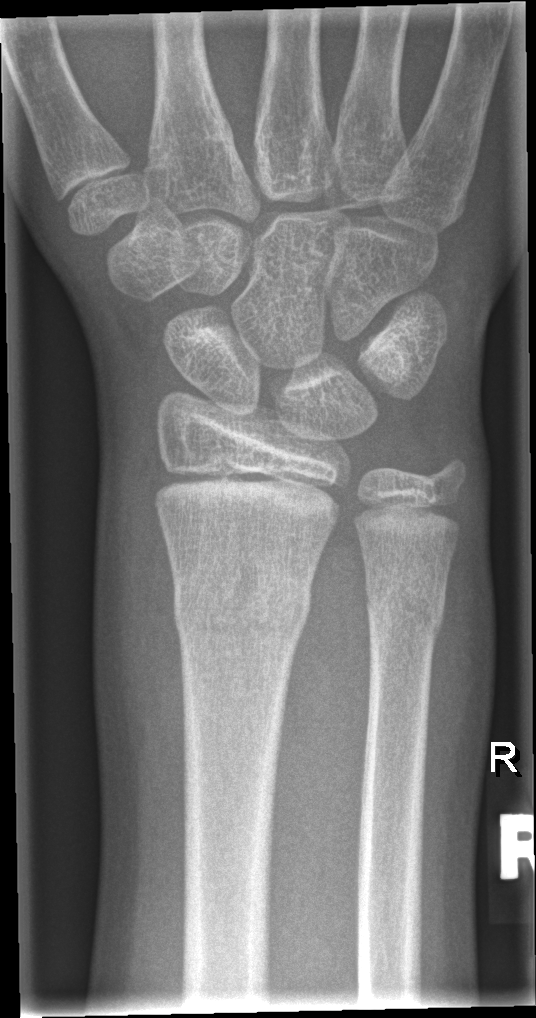
Frontal projection · right wrist plain radiograph of the wrist:
• Coordinates are [x1, y1, x2, y2] in image pixels.
• Two bone fractures at [x1=168, y1=561, x2=314, y2=650]; [x1=362, y1=574, x2=448, y2=647].
• AO/OTA classification: 23r-M/2.1; 23u-M/3.1.